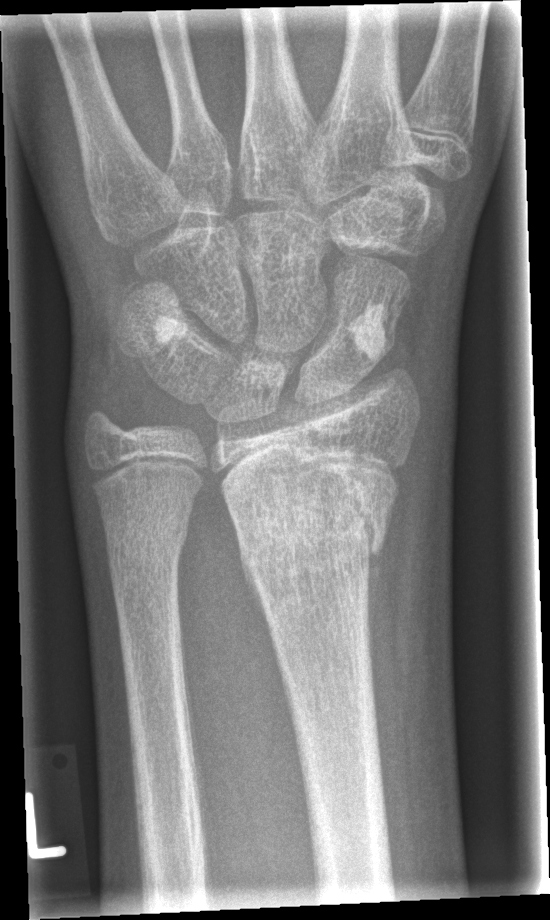 L plain radiograph of the wrist | frontal projection | age 11.9 y, female | image 79.2 mm wide | image size 550x920
osteopenia = present
fracture = <217,446>-<398,588>, <101,504>-<192,593>
osseous lesion = <344,301>-<388,363> <153,313>-<192,344>